Lat, L wrist plain film, follow-up:
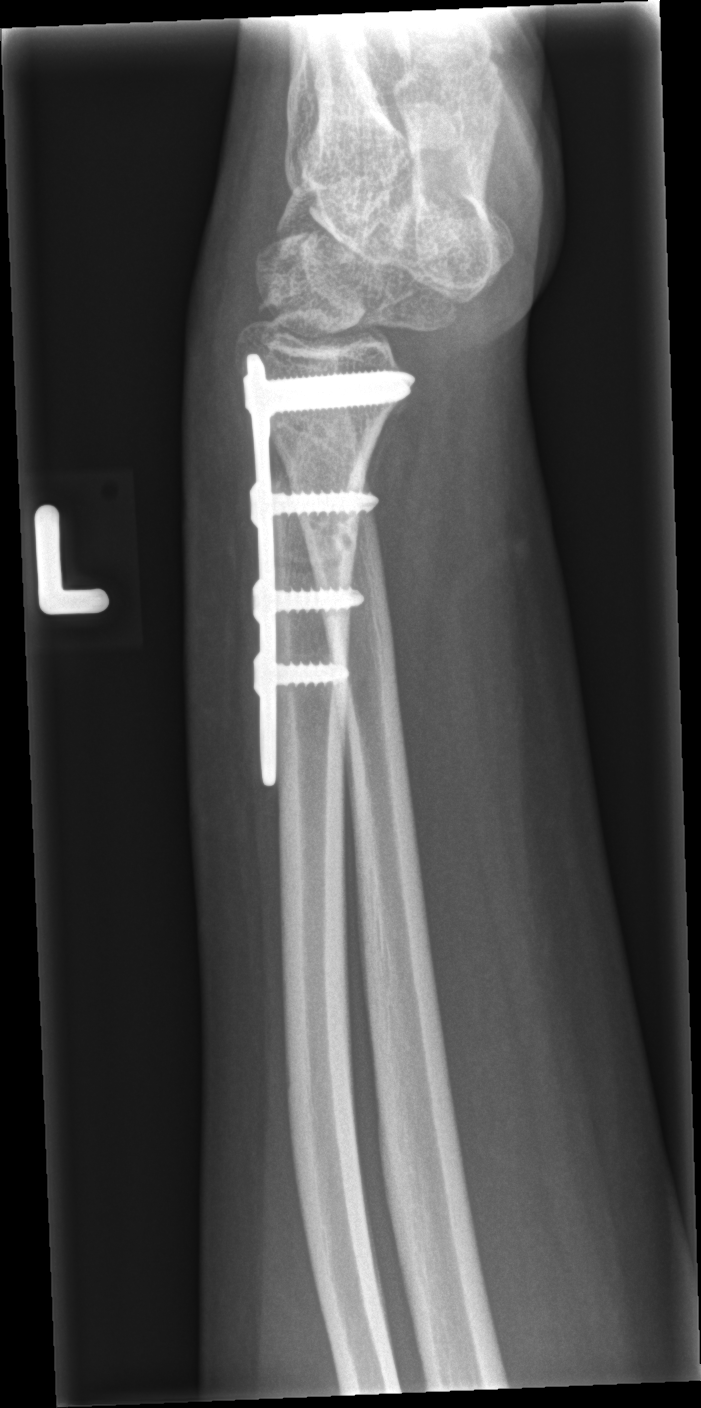
Fx = present but not clearly seen in this view
Metallic implant = 1 @ 239 357 436 797
Osseous anomaly = 283 413 369 473; 278 338 376 372
Osteopenia = present